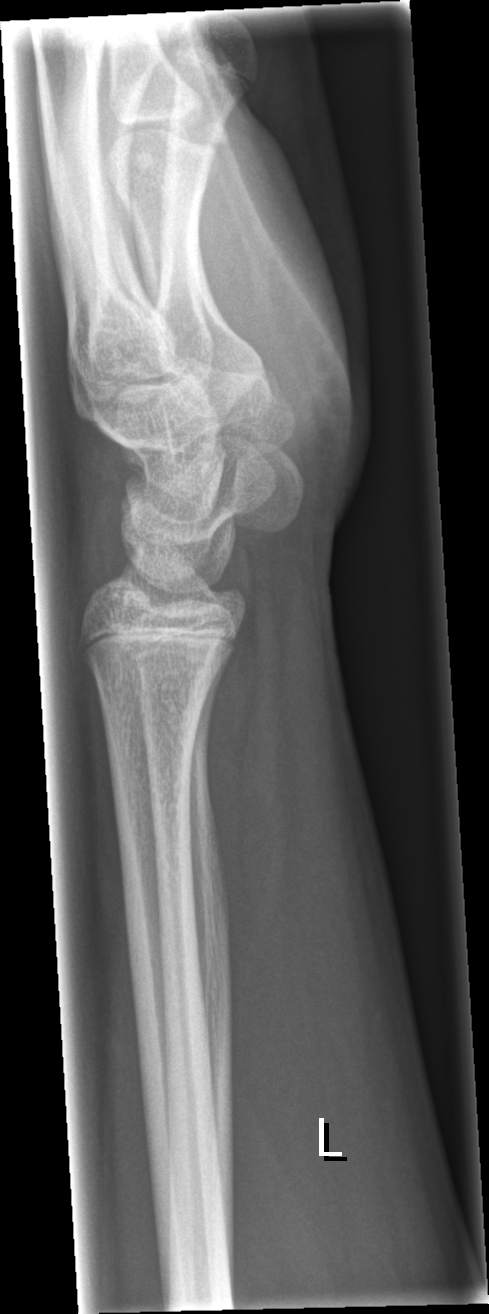 Lateral | Lt pediatric wrist radiograph | presentation radiograph | image 70.4 mm wide:
  fracture: none labeled